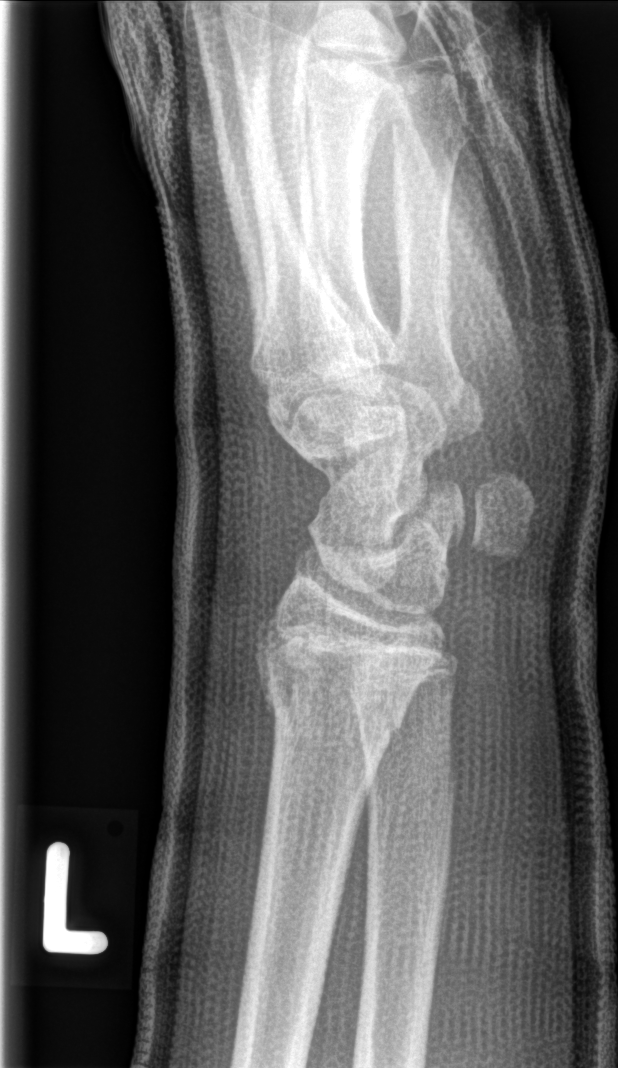 Left wrist X-ray · lat view · subsequent exam
{
  "fracture": "<249,644>-<419,752>",
  "ao": "23r-M/3.1"
}